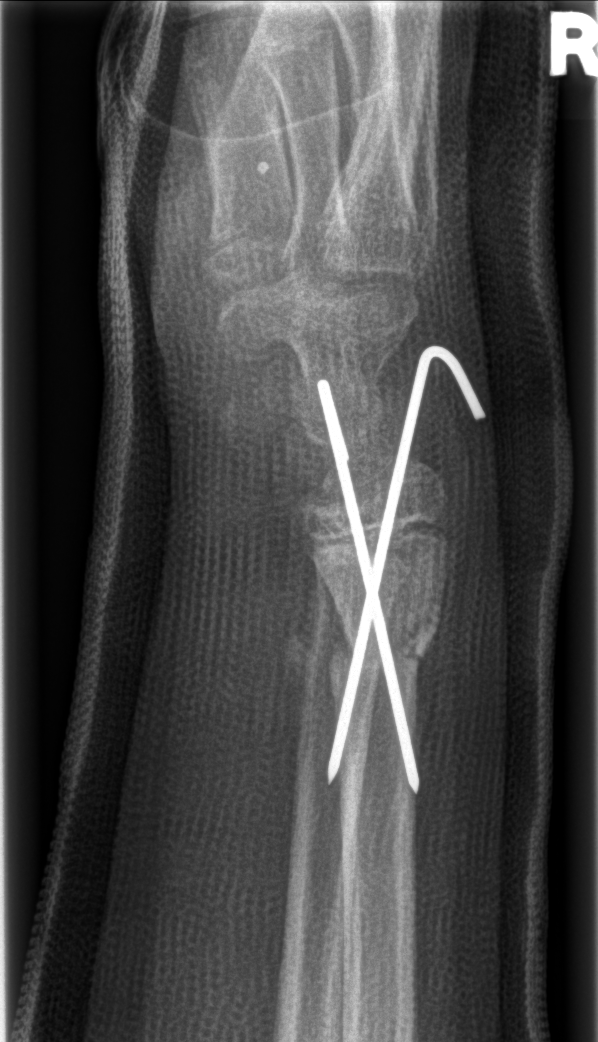 Rt wrist X-ray; lat; subsequent exam; imaged through cast; 598x1042:
{"metal": "1 @ (left=299, top=339, right=469, bottom=826)", "fracture": "(left=329, top=613, right=440, bottom=696)"}